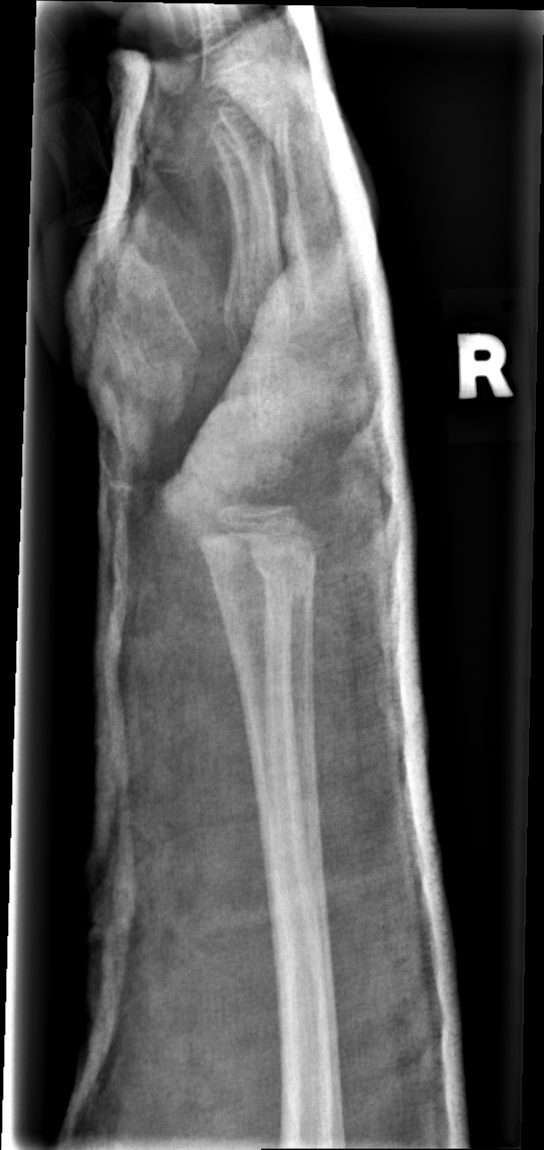

Lat view | right plain radiograph of the wrist | 5y F | cast present | 544 by 1150 pixels
* Coordinates are [x1, y1, x2, y2] in image pixels.
* Fx: [x1=196, y1=521, x2=321, y2=607]; [x1=245, y1=542, x2=321, y2=604].